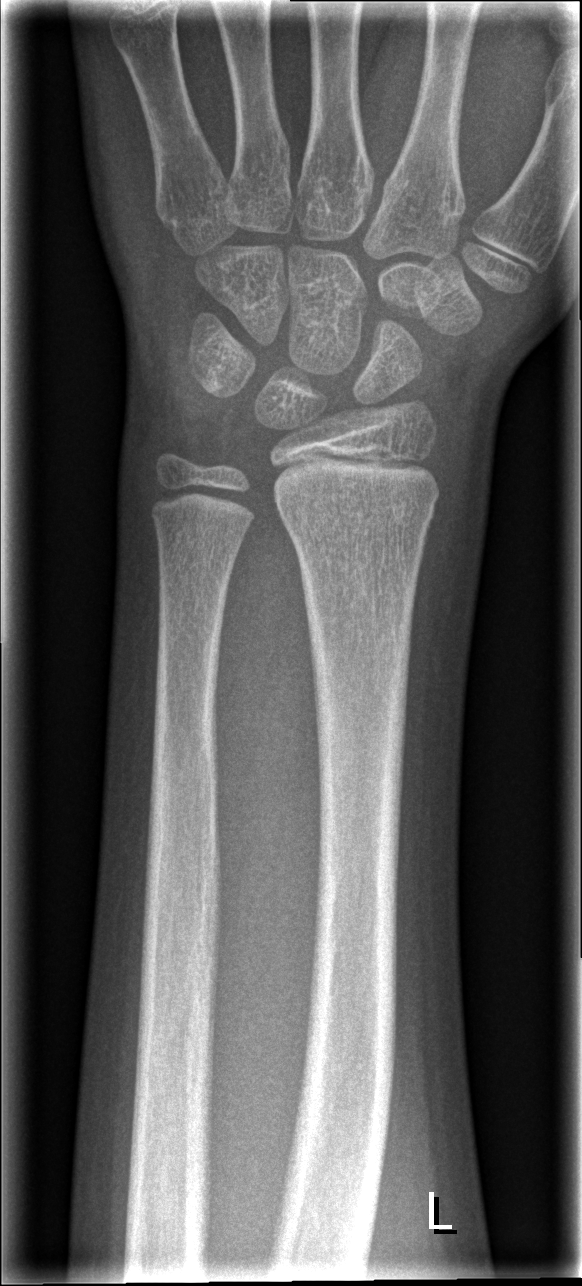 Left plain radiograph of the wrist, PA/AP projection, 11y M:
{
  "fracture": "(274, 487, 439, 535)"
}